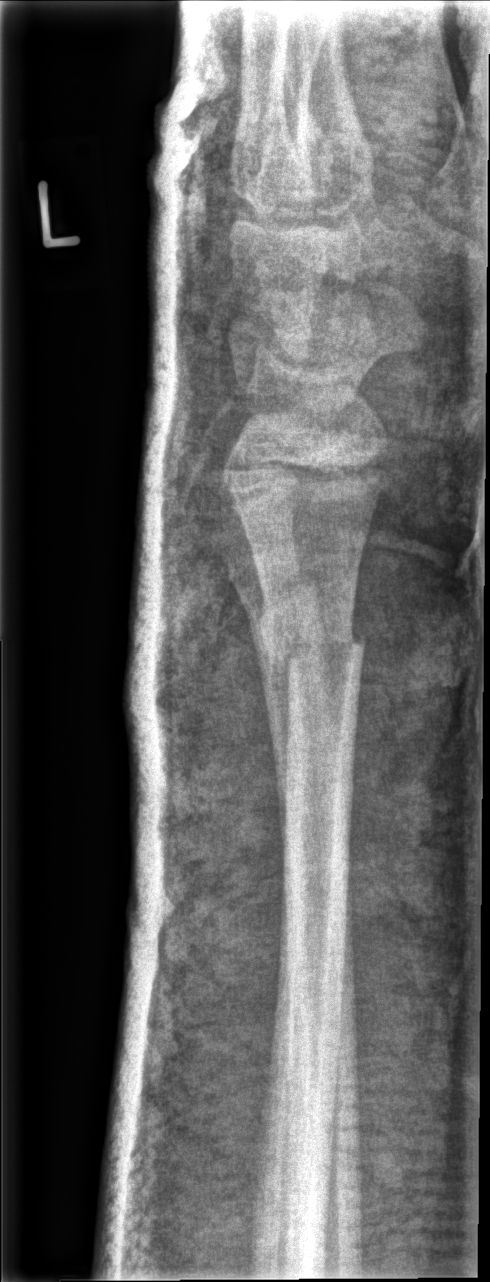

Lt wrist X-ray | lat | pediatric patient (male, age 13.5) | in cast | image width 70.6 mm
- Fracture classified AO/OTA 23-M/3.1.
- Fracture: 259,622,368,692.